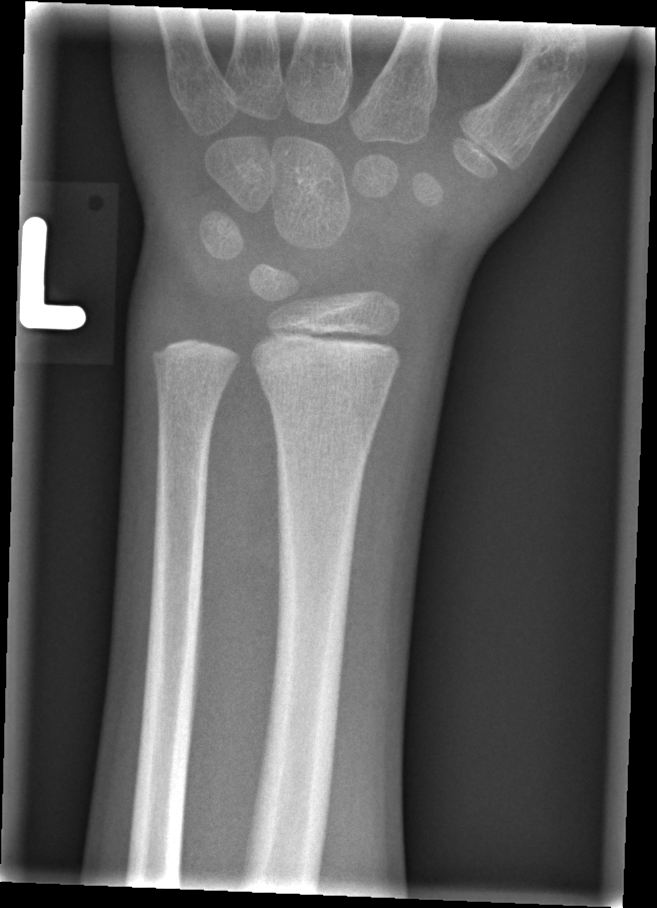
Lt wrist radiograph; frontal; male, 8.9 yo —
AO/OTA: 23r-M/2.1
fracture: bbox(253, 363, 396, 419)